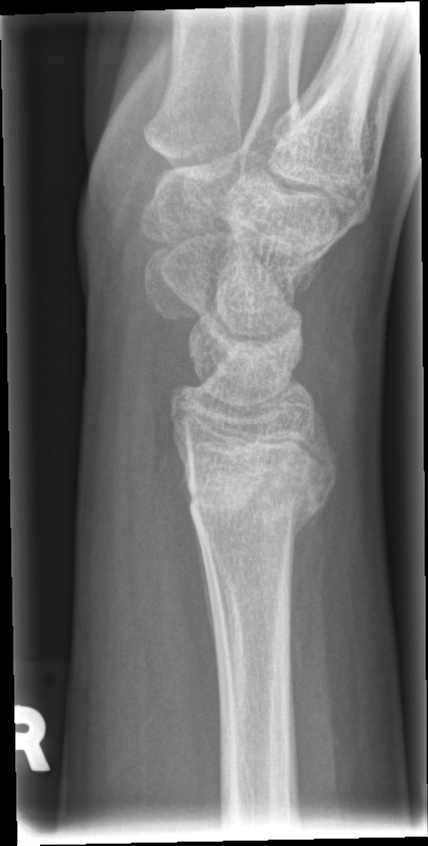 Lateral view; right wrist radiograph; age 15 y, female; follow-up —
AO code 23r-M/3.1; 23u-E/7. Osteopenic. Fx: [x1=176, y1=445, x2=340, y2=549].